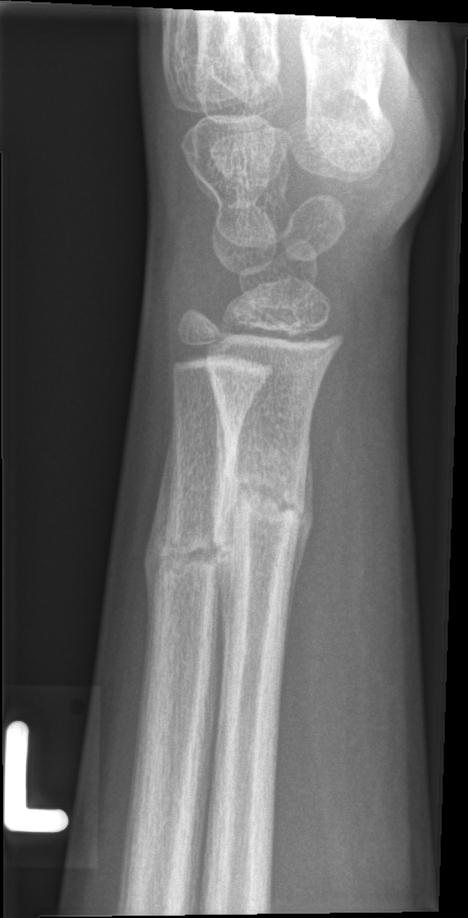
Left plain radiograph of the wrist, lateral projection, follow-up study, detector: Siemens.
Osteopenia. Periosteal thickening: bbox(143, 425, 175, 655), bbox(209, 395, 236, 659), bbox(283, 438, 315, 639). Fracture: bbox(207, 468, 307, 556); bbox(148, 540, 225, 583).